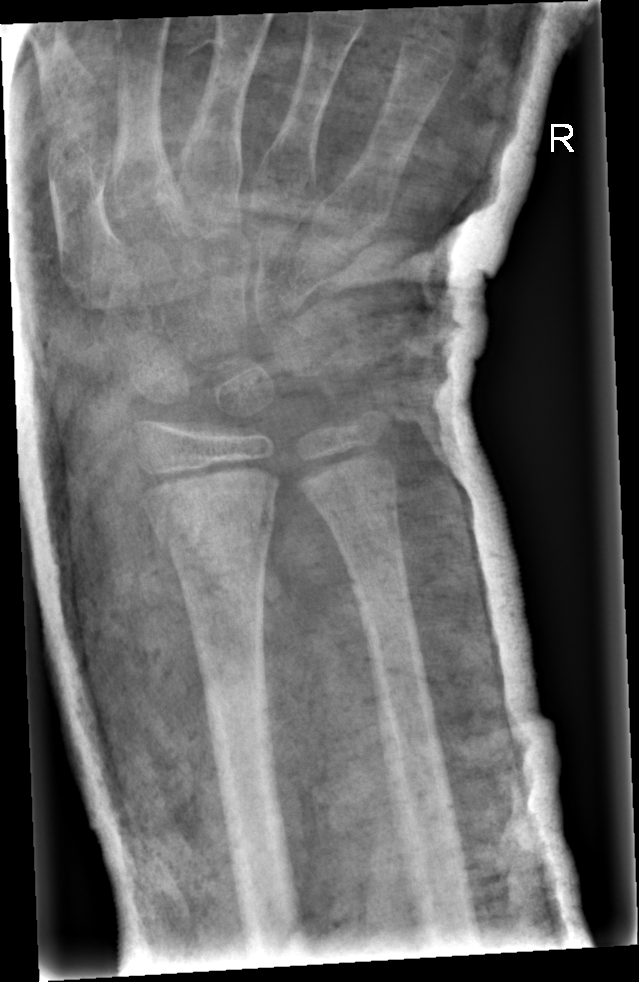
R wrist XR, frontal view, image 92.0 mm wide, image size 639x982
• Boxes as x1,y1,x2,y2 (top-left / bottom-right, pixel units).
• One Fx at (153, 499, 277, 558).
• AO code 23r-M/3.1.